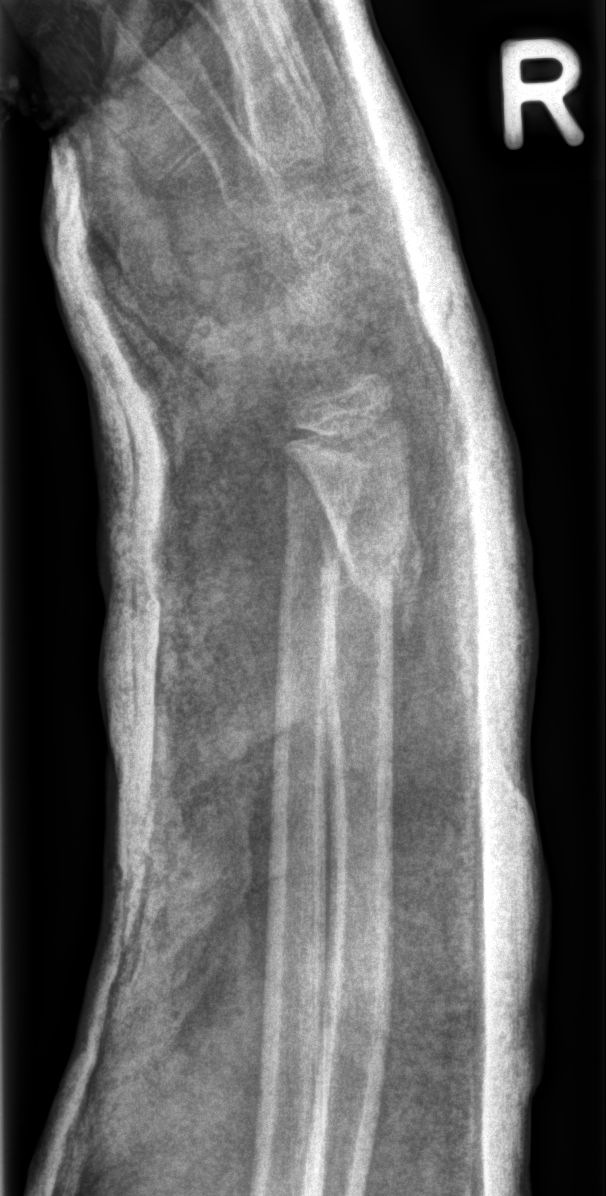 Rt pediatric wrist radiograph · lat · 7.6y M · cast present
FINDINGS: One fracture at bbox(314, 534, 431, 624).